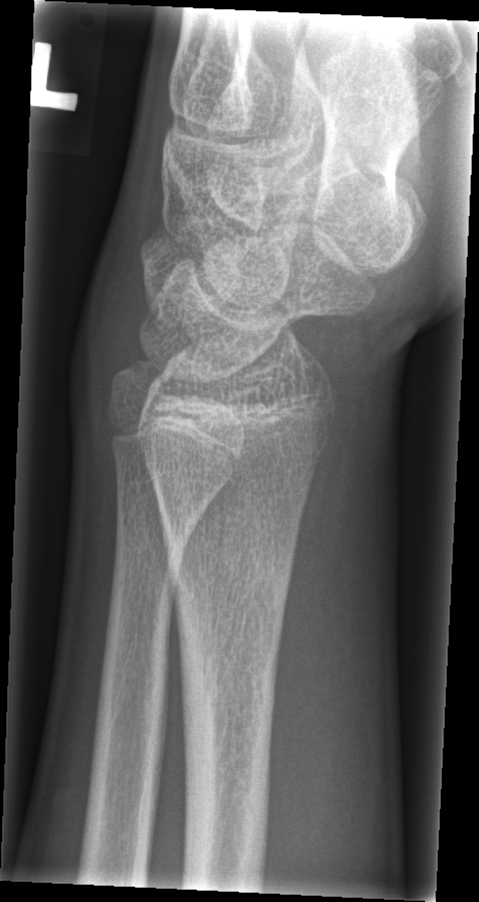
Left wrist plain film, lateral, male, 15.1 yo, 69.0 mm image width —
Bone fracture = [160, 518, 296, 612]; [103, 349, 168, 401]